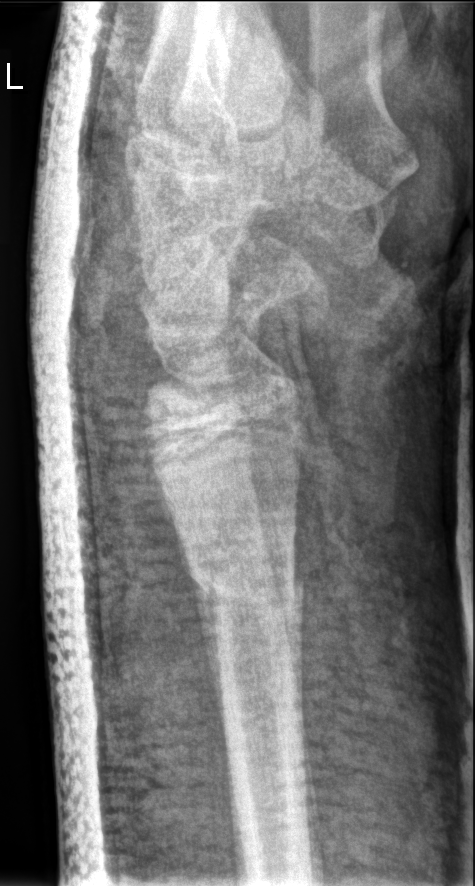

Left wrist plain film | lat | follow-up
fracture: (left=180, top=535, right=307, bottom=619)